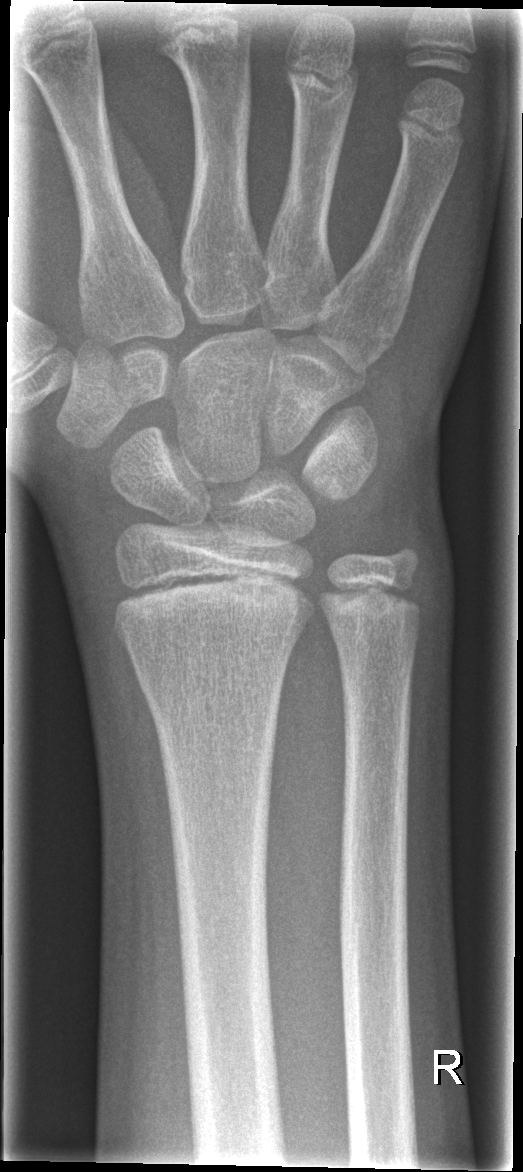

R pediatric wrist radiograph; AP view; male, 12.2 yo; index exam.
Fx: none labeled